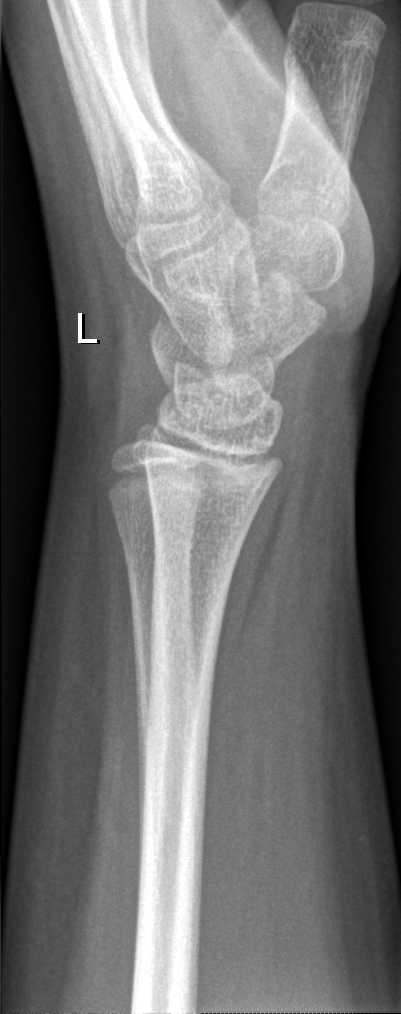 L wrist X-ray, lat view, 13.1-year-old male.
Fx = none labeled